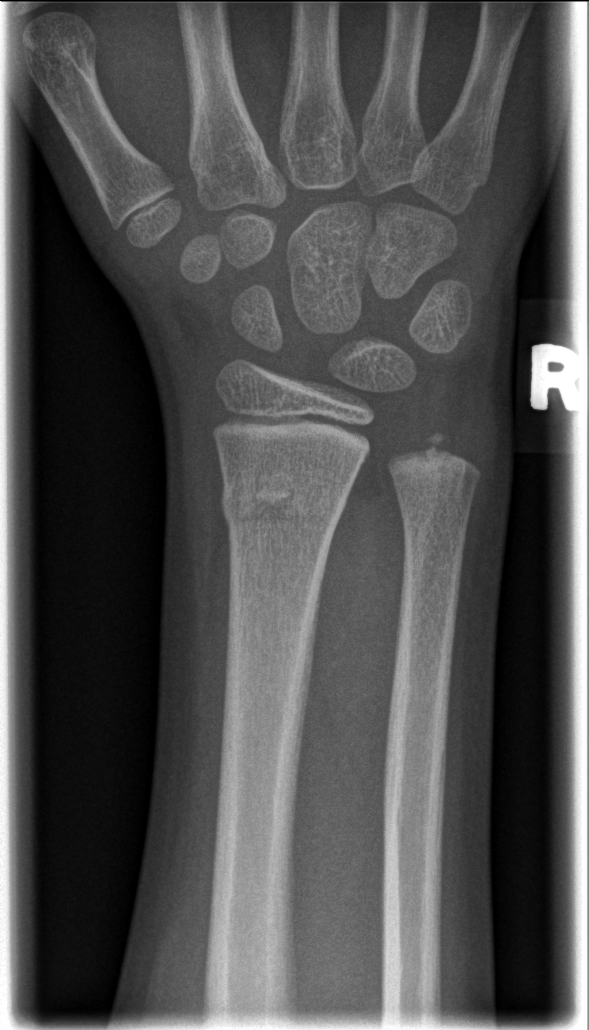 R wrist radiograph · frontal projection —
{
  "fracture": "[x1=218, y1=461, x2=351, y2=533]",
  "ao": "23r-M/2.1"
}